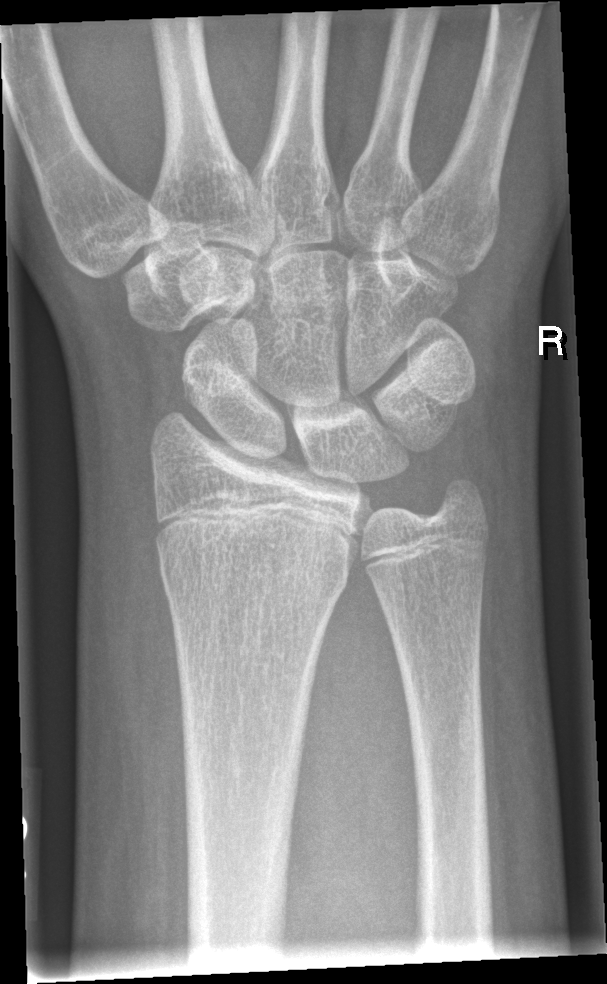

Right wrist plain film; AP projection; 607 x 984 px:
bone fracture: present but not clearly seen in this view